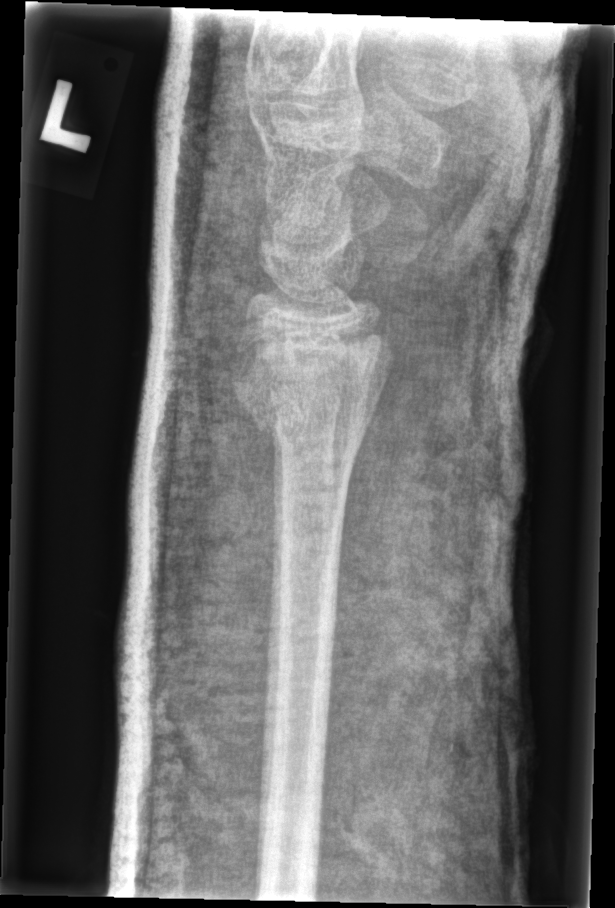 L wrist XR, lateral projection, 12.6-year-old female, subsequent exam, 615x908 —
FINDINGS — (pixel coordinates, top-left origin, xyxy) Fracture: [224, 329, 397, 451]. AO code 23r-M/3.1; 23u-E/7.